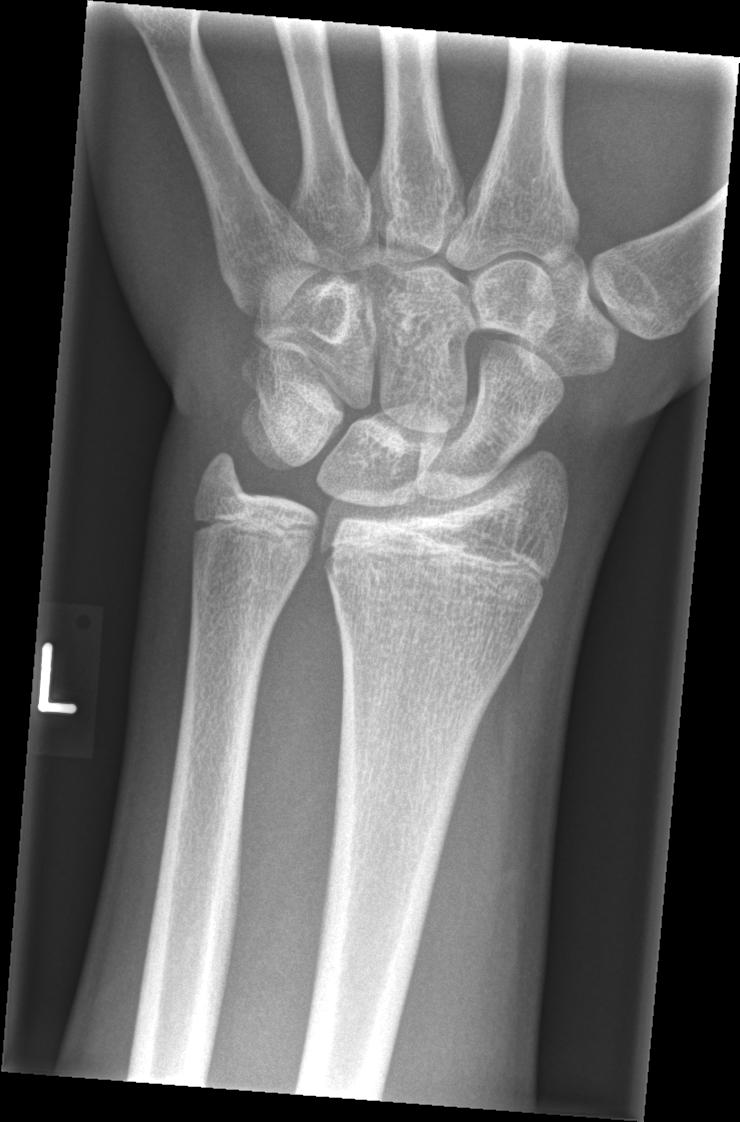
Posteroanterior | left wrist radiograph | boy, 17.5 yo
No fracture annotation.